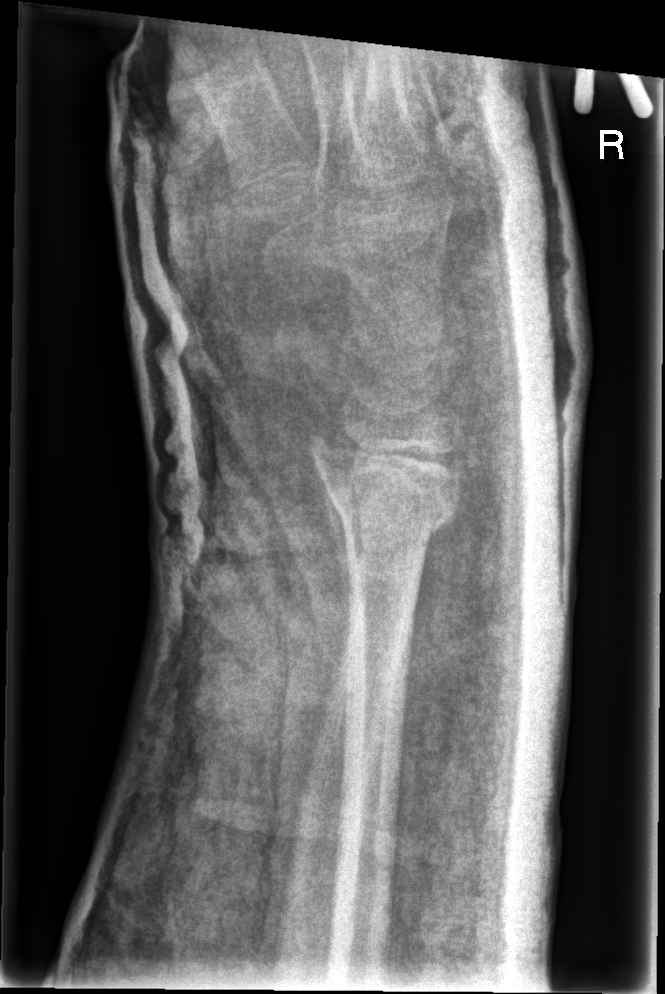
Lateral projection, R pediatric wrist radiograph.
(bounding boxes in image-pixel xyxy)
Bone fracture = 1 @ 305,430,465,545
Periosteal new bone = 1 @ 312,453,354,634
AO code = 23r-E/2.1; 23u-M/2.1